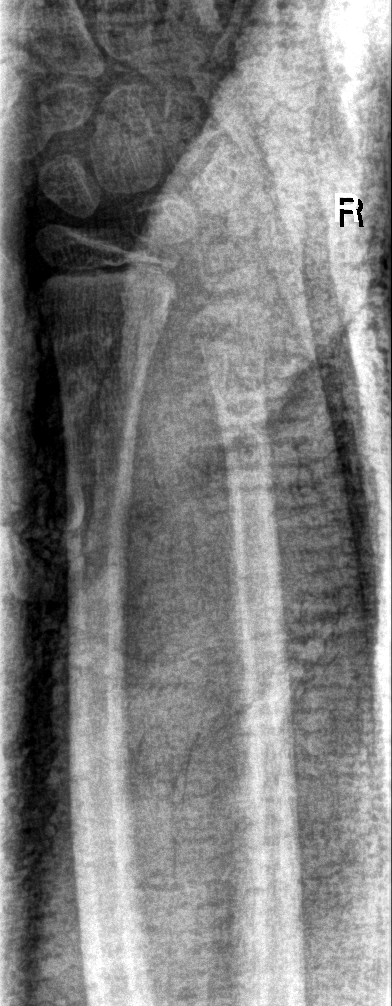
AP | right wrist pediatric wrist radiograph | acquired on Siemens | 392 x 1006 px
Fracture present, but no bounding box because it is not clearly seen in this view.